Lt wrist X-ray, PA/AP view, presentation radiograph, 86.8 mm image width — 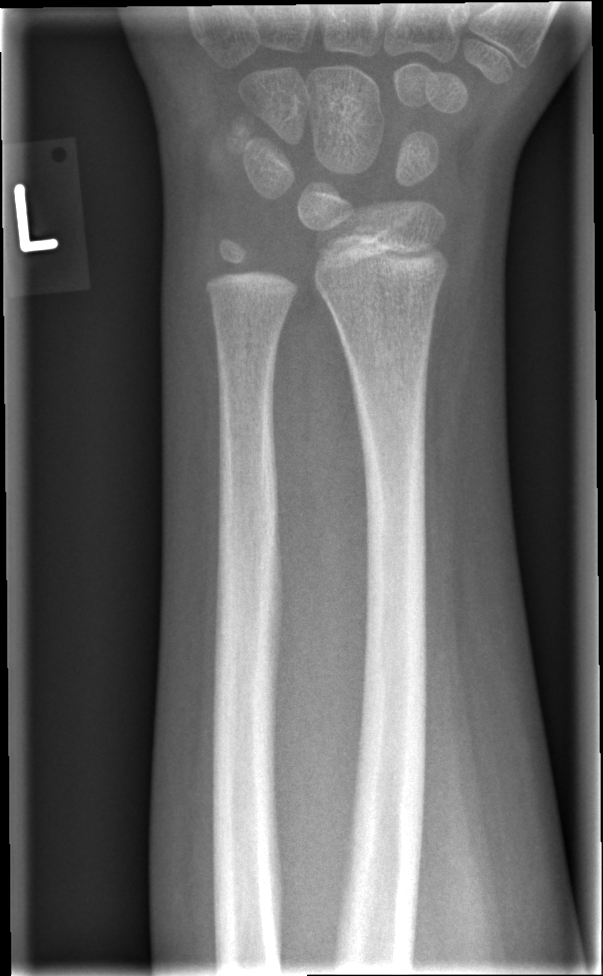 FINDINGS — Fracture: none labeled.